Right pediatric wrist radiograph | PA | follow-up study | in cast.

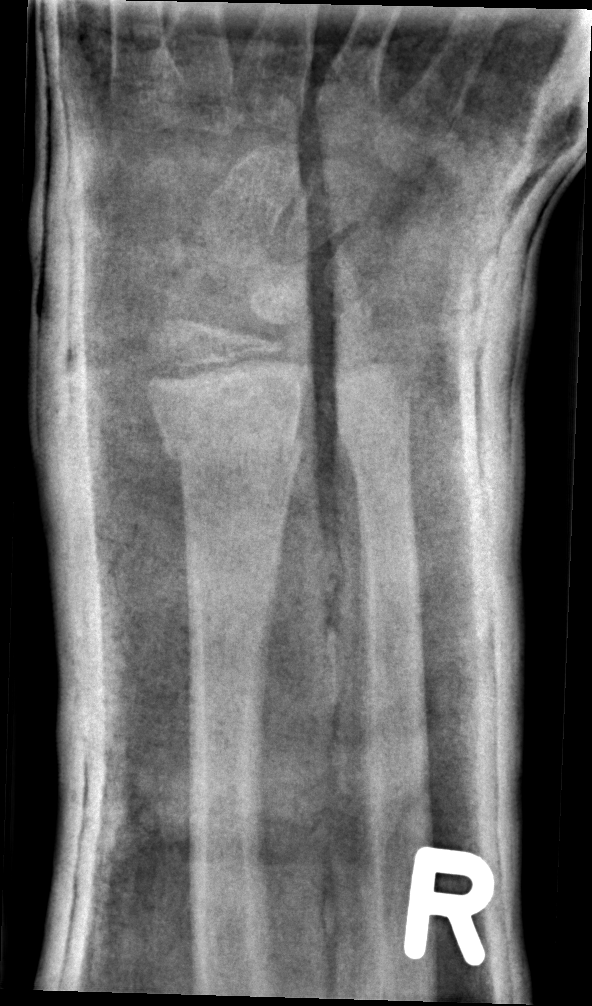
(boxes as x1,y1,x2,y2 (top-left / bottom-right, pixel units))
Fracture: 155 410 307 480